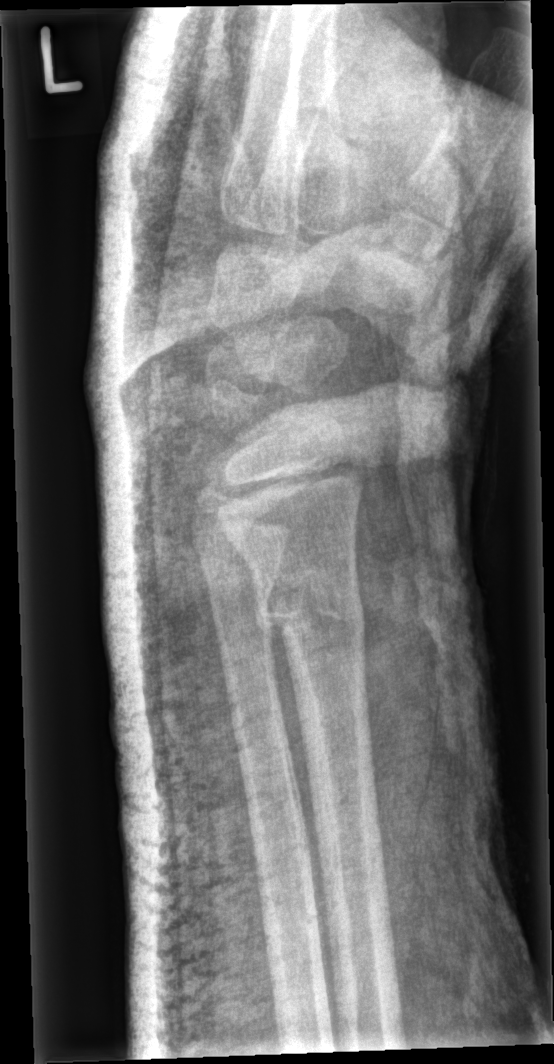

Left pediatric wrist radiograph | AP | 10.1-year-old male | cast present —
(bounding boxes in image-pixel xyxy)
Q: Locate any fractures.
A: Bone fracture: (left=248, top=560, right=371, bottom=648), (left=207, top=571, right=282, bottom=627)